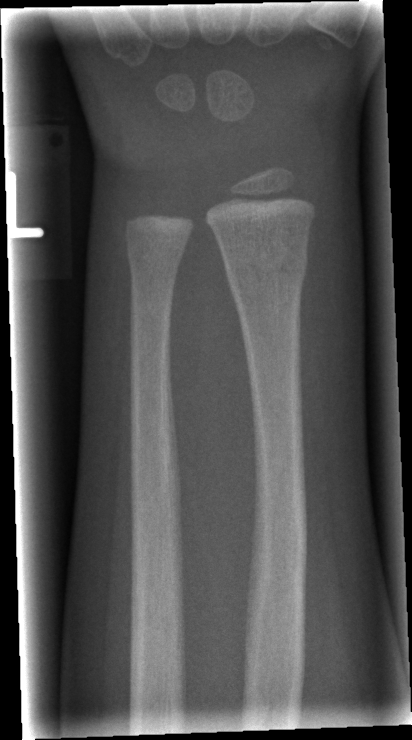
PA/AP view | Lt plain radiograph of the wrist | pediatric patient (female, age 3.1).
- Coordinates are [x1, y1, x2, y2] in image pixels.
- AO/OTA classification: 23-M/2.1.
- Fracture: [222, 241, 311, 294].